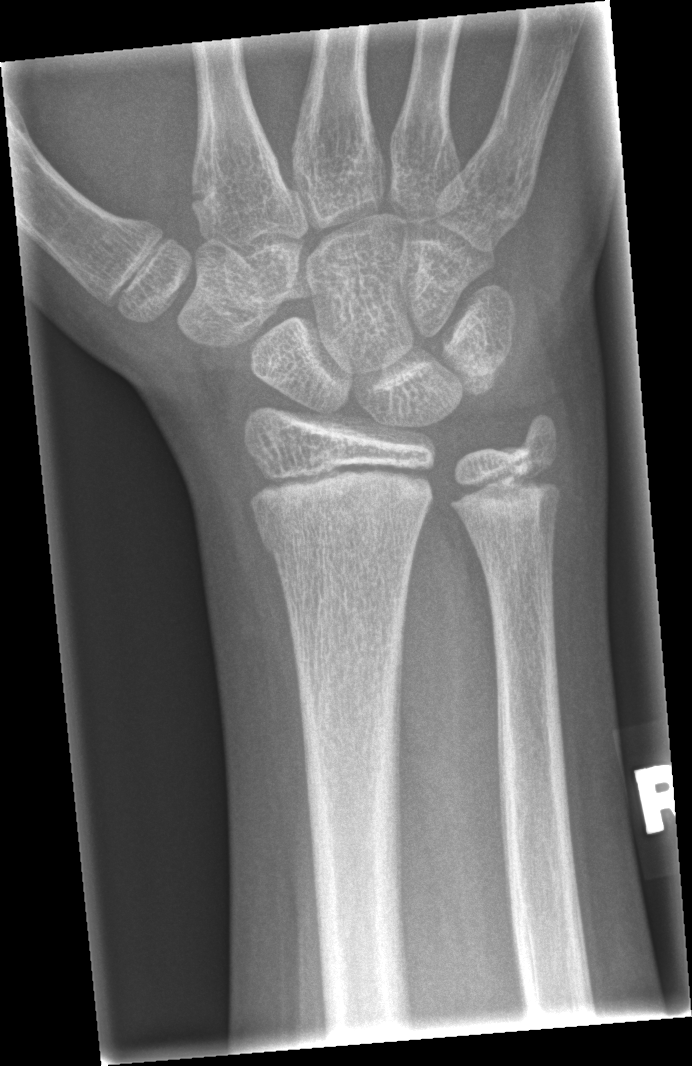

AP projection, Rt wrist radiograph, male, 11.7 yo.
AO code 23r-M/2.1.
Bone fracture: [255, 506, 425, 561].